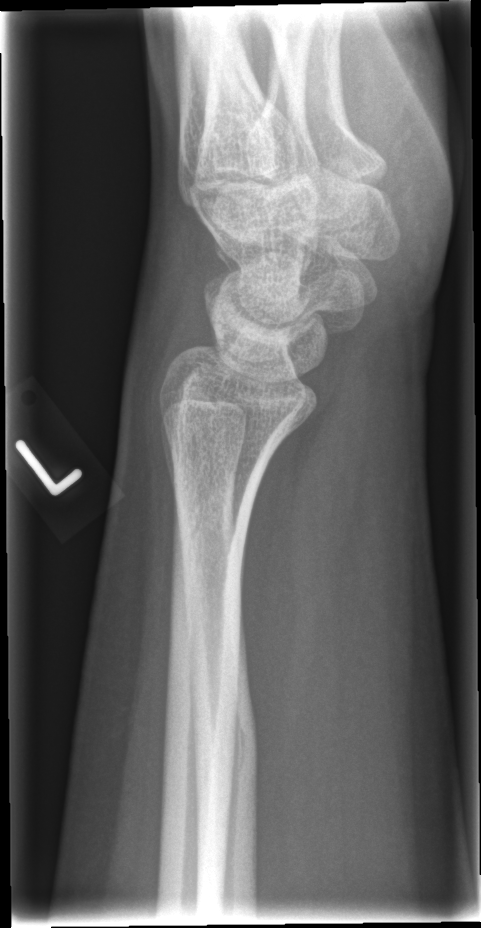

Lat view · Lt pediatric wrist radiograph · 481 x 928 px —
Fracture = none labeled